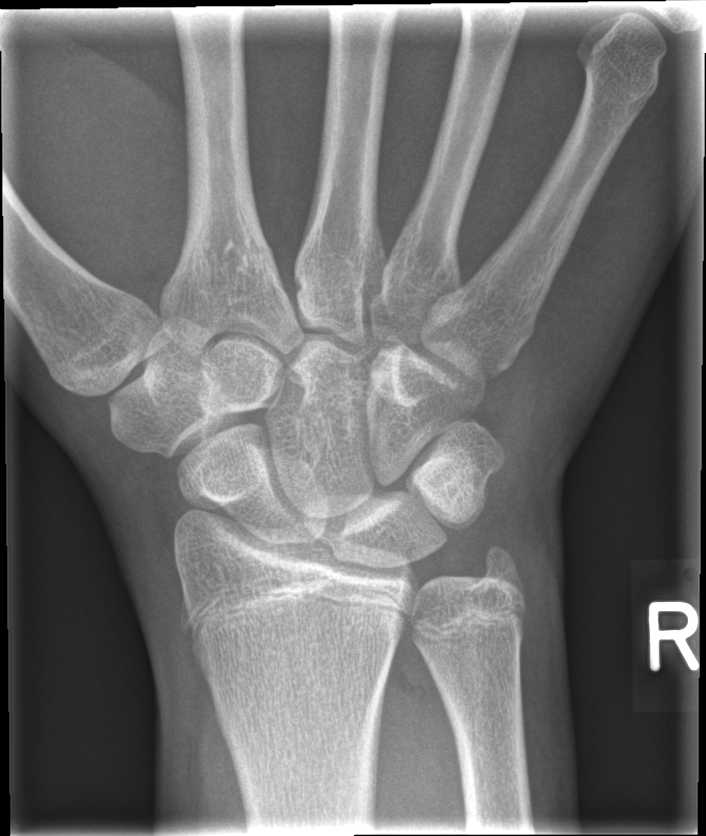

Right wrist X-ray · AP projection · Siemens —
FINDINGS — No fracture bounding box.